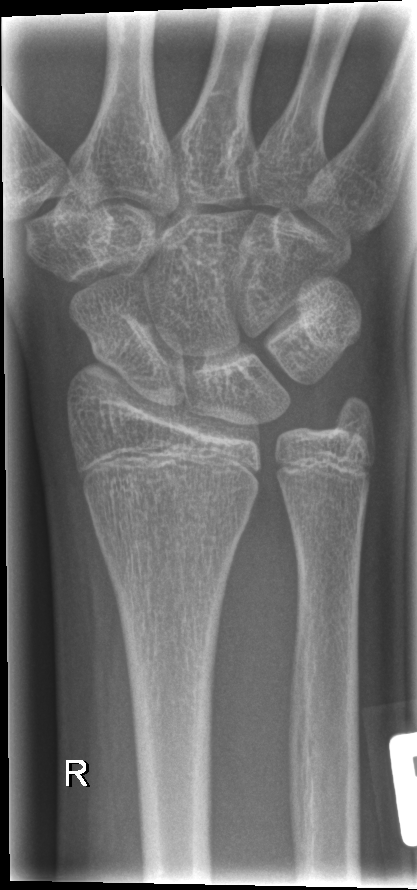

R pediatric wrist radiograph; posteroanterior view; 15.4-year-old female; findings marked uncertain by the reading radiologist —
Bone fracture: none labeled